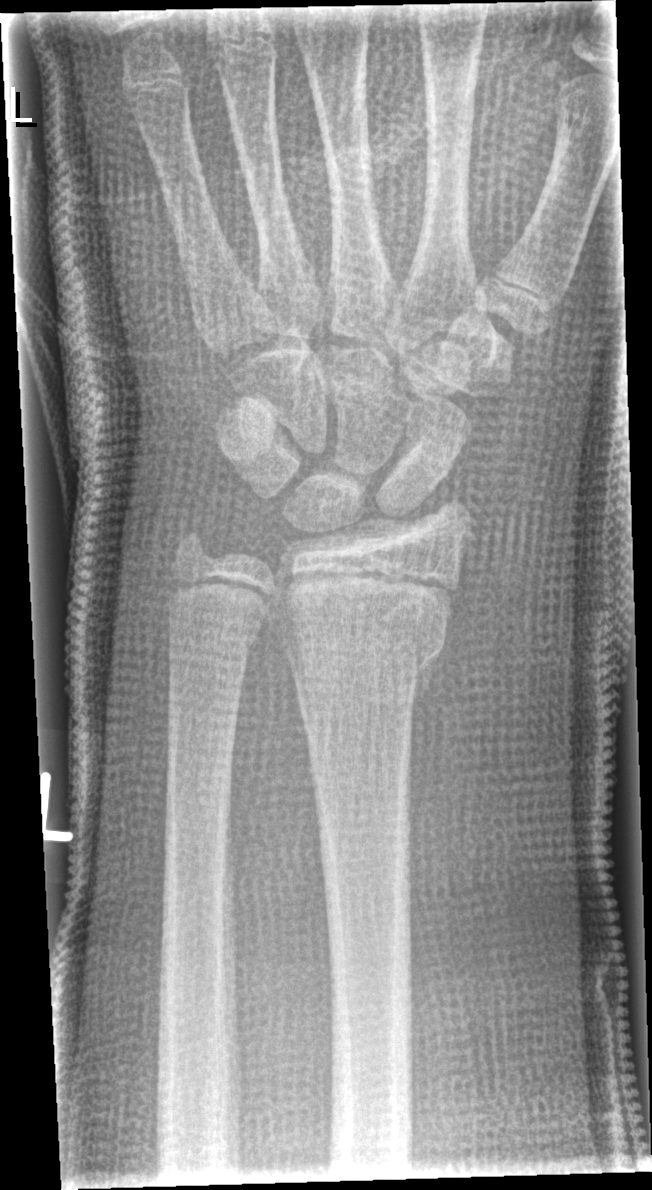
Left wrist XR, PA projection, in cast.
Bone fracture: [x1=278, y1=597, x2=454, y2=692], [x1=163, y1=604, x2=267, y2=663]. AO code 23-M/3.1.